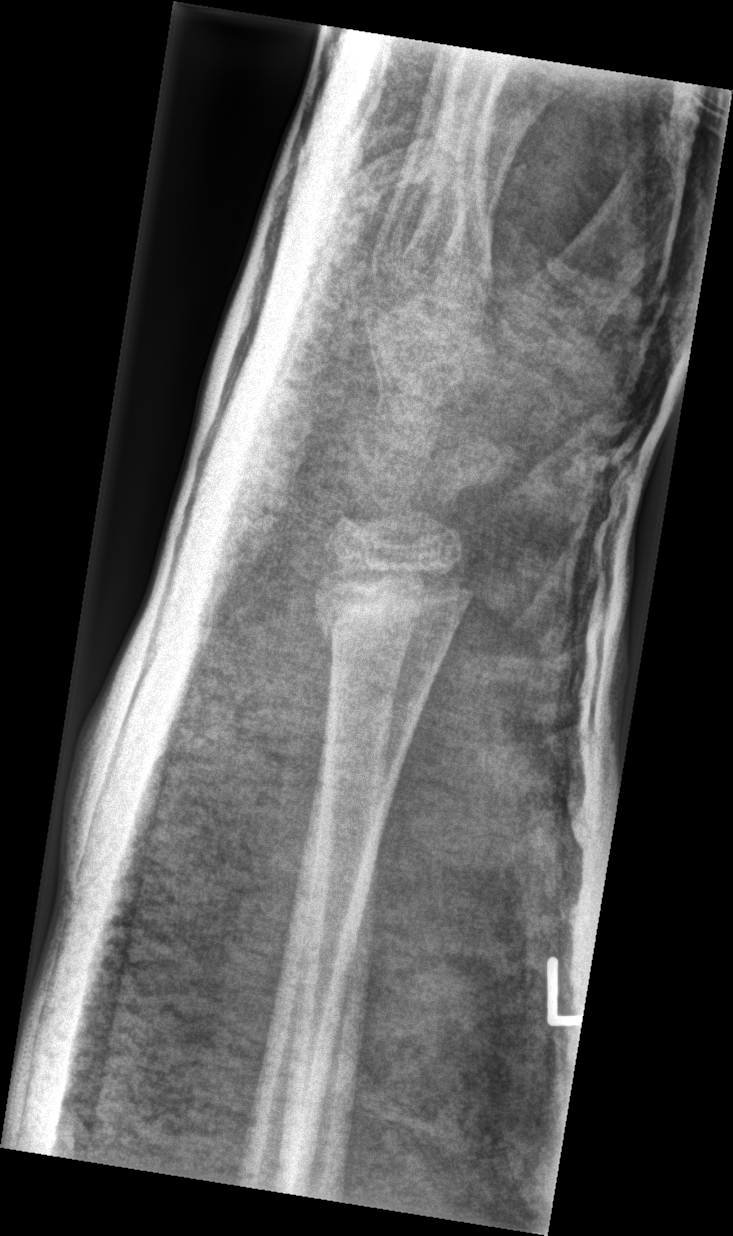 Lateral projection · L wrist plain film:
Bone fracture: [308, 545, 477, 657]